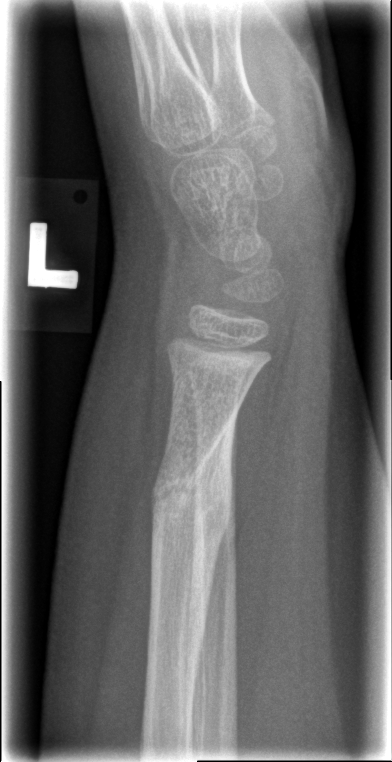 Lat · Lt plain radiograph of the wrist · 5.2y F · 392 by 762 pixels —
• Fracture identified at [x1=145, y1=463, x2=222, y2=530].
• One periosteal thickening at [x1=190, y1=405, x2=242, y2=695].